Lateral projection, left plain radiograph of the wrist, 6.1y M, 574 by 915 pixels
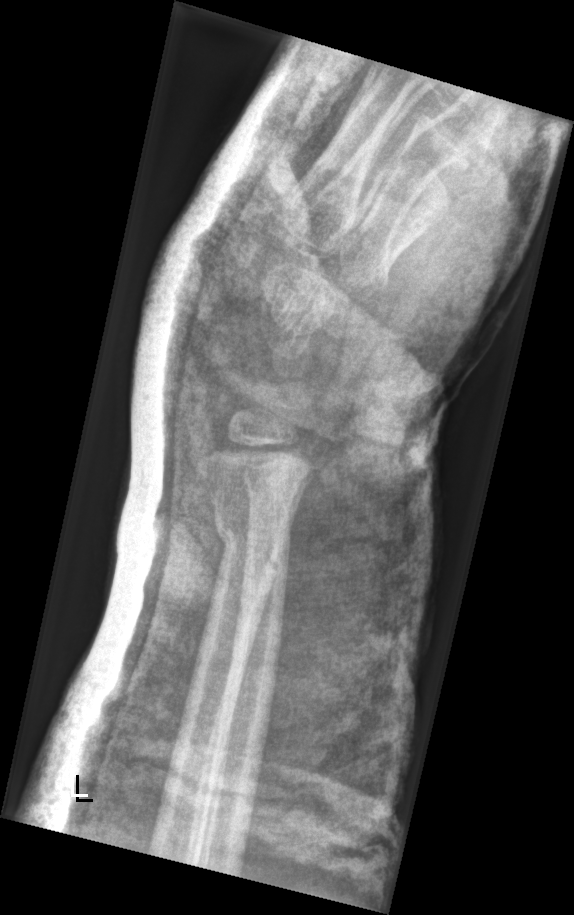

- Bounding boxes in image-pixel xyxy.
- Bone fracture: bbox(209, 507, 291, 580).
- AO code 23r-M/3.1; 23u-M/2.1.